Lt plain radiograph of the wrist · lat view · subsequent exam · image 80.4 mm wide —
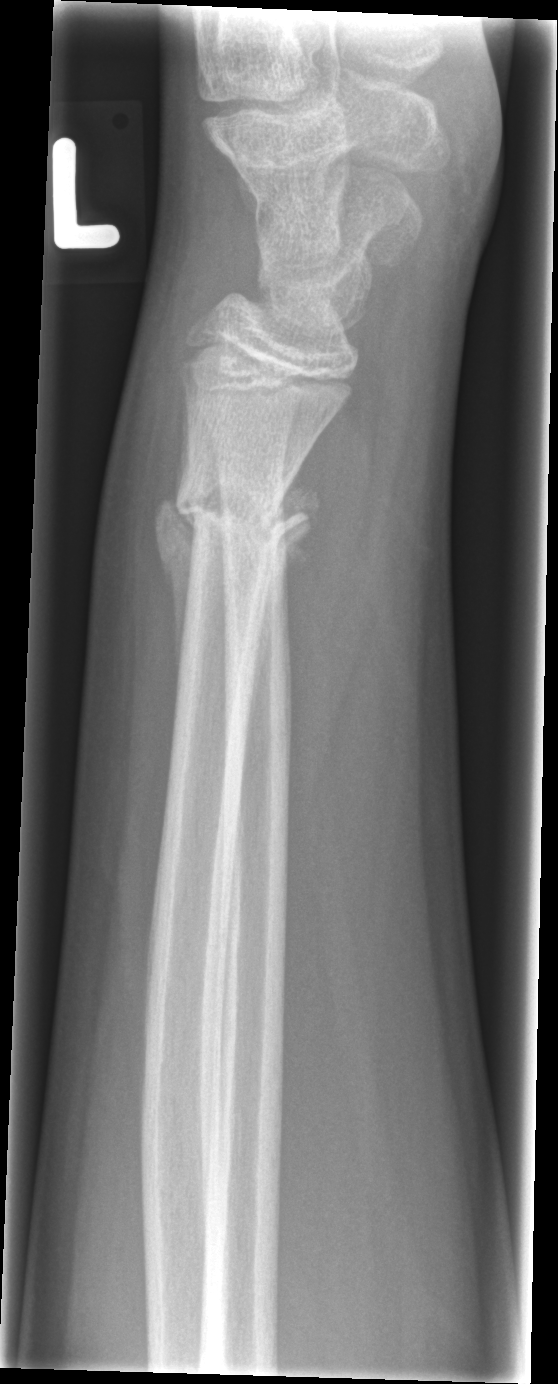
Fracture classified AO/OTA 23r-M/3.1; 23u-E/7. Decreased bone density (osteopenia). Periosteal thickening — 249 460 320 731 | 153 498 197 696 | 175 386 190 506. Fracture identified at 168 473 313 567.